Lt pediatric wrist radiograph | lat projection | 11.8-year-old male | imaged through cast: 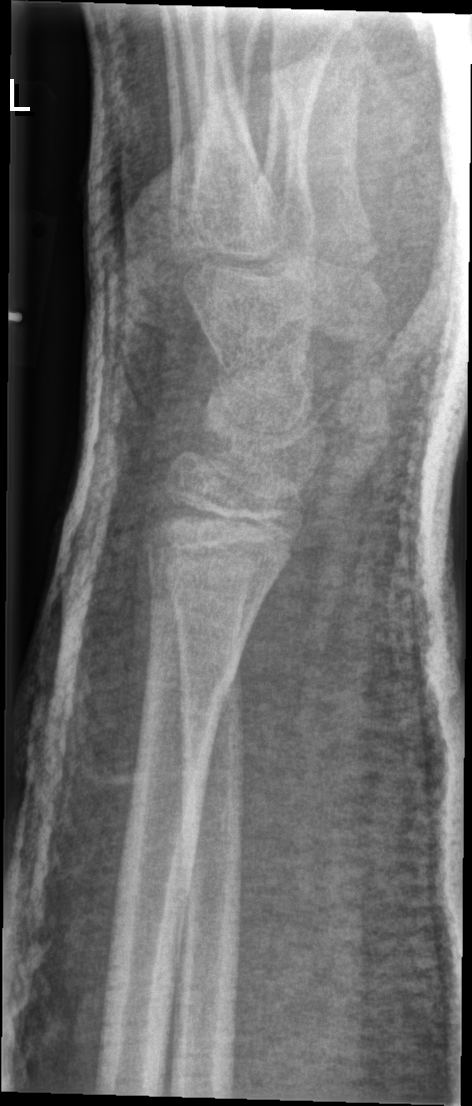
Q: What is the AO/OTA classification?
A: Fracture classified AO/OTA 23r-M/2.1
Q: Is there a fracture?
A: Fx identified at 146,627,247,706